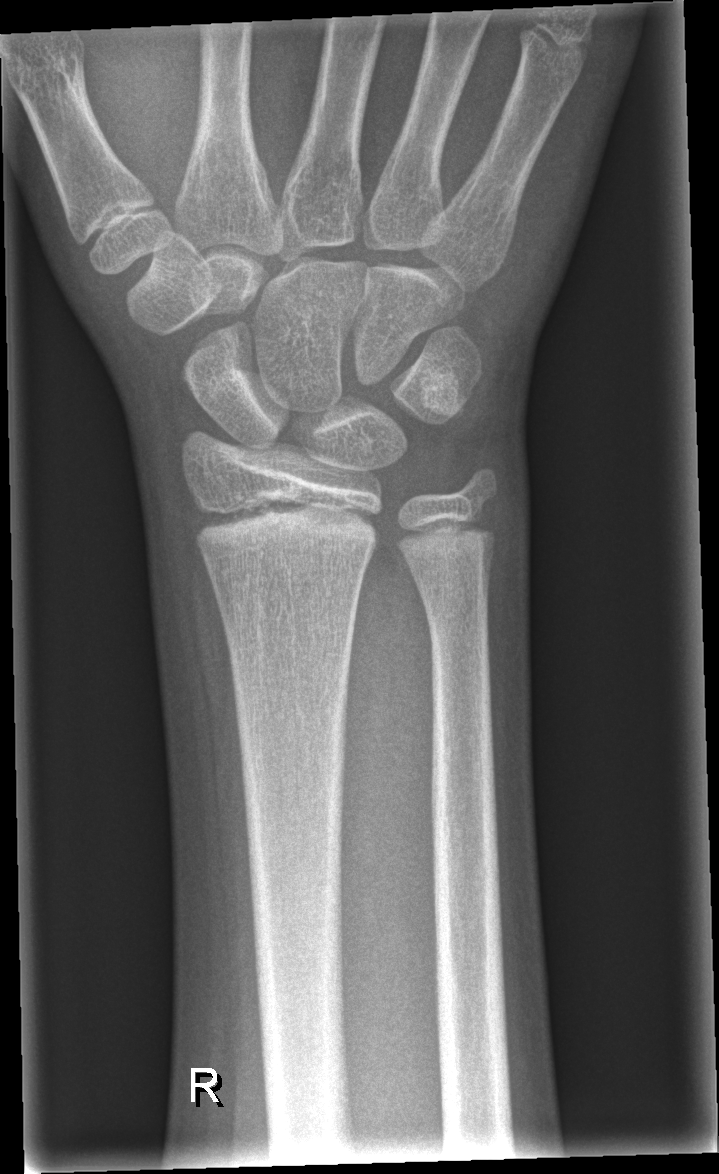
R wrist plain film; PA/AP view; age 12.8 y, male; presentation radiograph; 719 x 1174 px —
ao: 23r-E/2.1
fracture: present but not clearly seen in this view